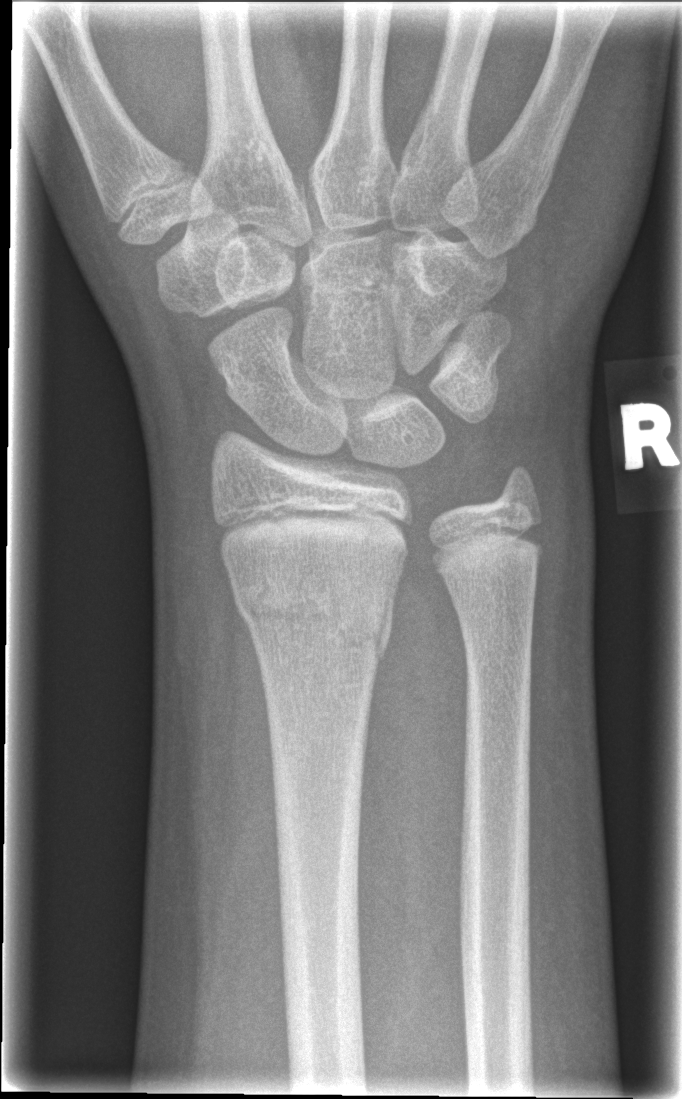
PA projection, right wrist plain radiograph of the wrist, 13.2y M, image size 682x1099 —
(pixel coordinates, top-left origin, xyxy)
Q: What is the AO/OTA classification?
A: Fracture classified AO/OTA 23r-M/3.1
Q: Any fracture seen?
A: Fracture — bbox(228, 563, 397, 661)